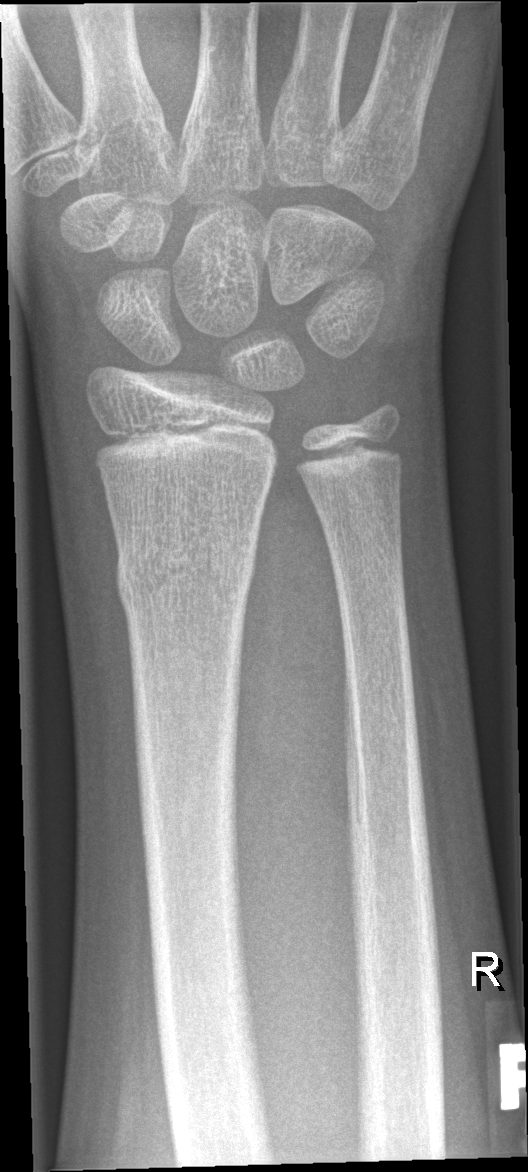
Right wrist XR | AP projection | 11.1-year-old male | 528 x 1172 px
Fx: 113,526,260,618. AO/OTA classification: 23r-M/2.1.